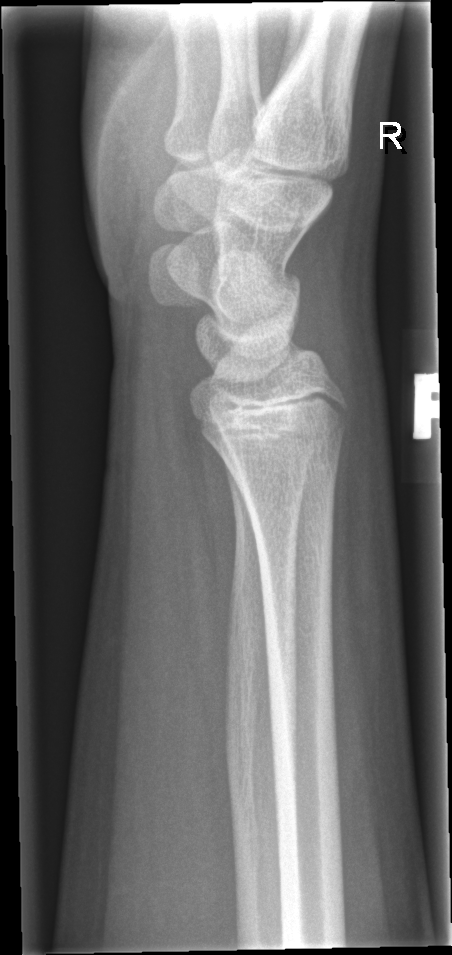

Right wrist plain film · lat projection.
{"fracture": "none labeled"}